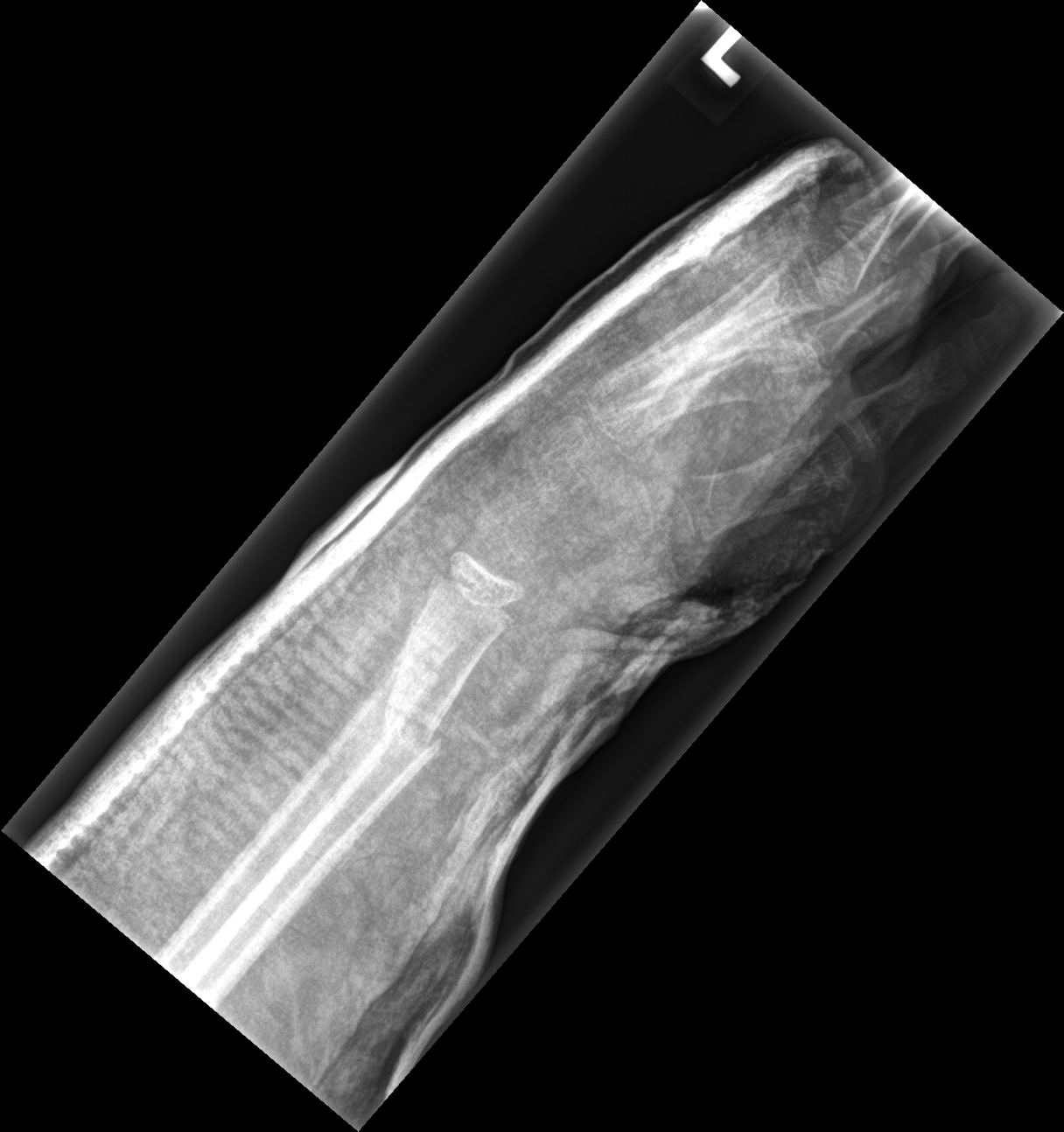

Left wrist X-ray · lat · 5.5-year-old female:
Fracture classified AO/OTA 23-M/3.1. Fractures — [377, 702, 446, 765], [389, 642, 446, 685].